Right wrist plain film; lat; subsequent exam.

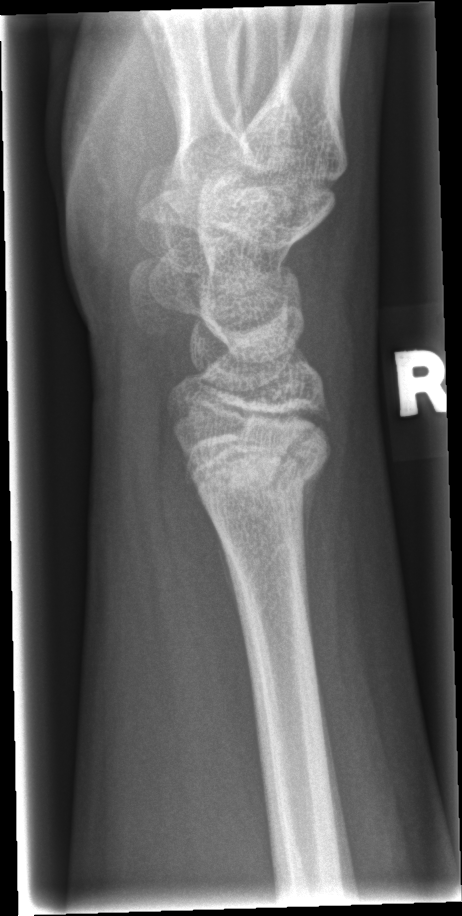
(coordinates are [x1, y1, x2, y2] in image pixels)
Q: Any periosteal thickening?
A: One periosteal new bone at 293 453 330 650
Q: Any fracture seen?
A: Fx — 190 410 332 508
Q: Is there osteopenia?
A: Decreased bone density (osteopenia)